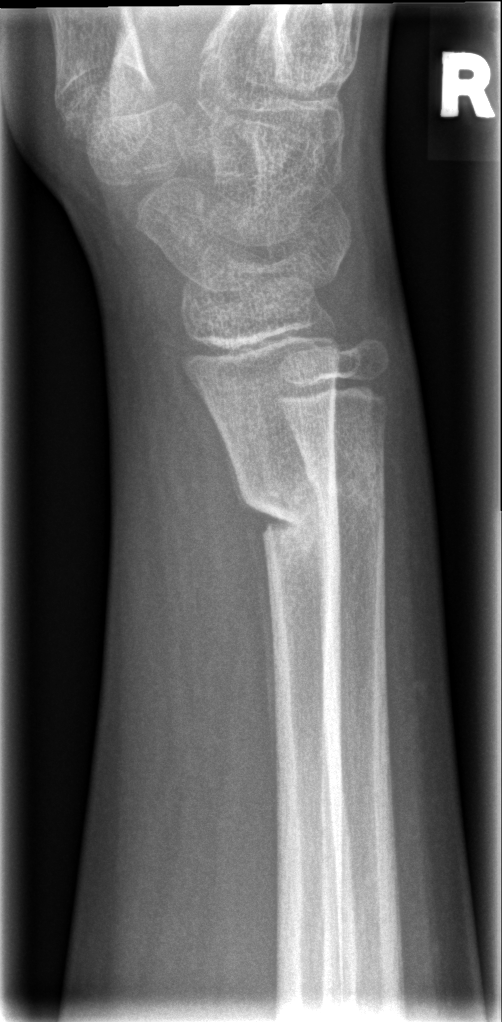
Lateral view | Rt wrist X-ray | follow-up
Periosteal thickening: 1 @ [x1=216, y1=419, x2=294, y2=798]
Bone fracture: [x1=234, y1=459, x2=347, y2=568]; [x1=299, y1=440, x2=393, y2=534]
AO code: 23-M/2.1